PA, right wrist X-ray, 7.1y M, 480x680:

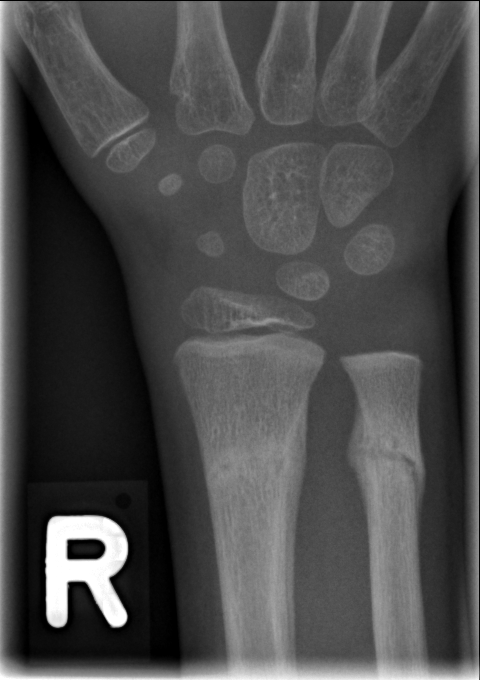 periosteal thickening = 3 @ [287, 384, 308, 669], [346, 404, 368, 513], [411, 426, 424, 510]
osteopenia = present
Fx = 2 @ [200, 423, 297, 499], [356, 428, 424, 498]